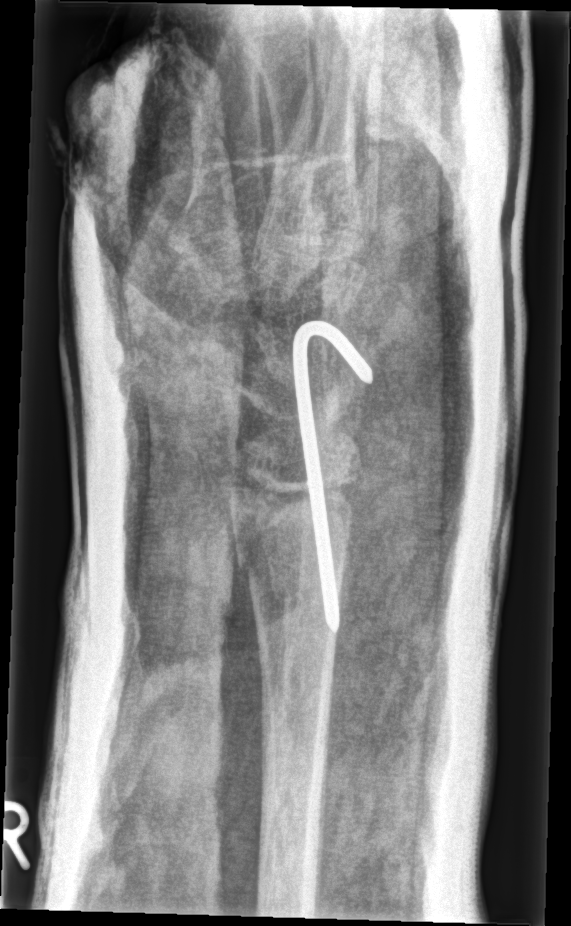 R wrist plain film, lateral view, age 10.3 y, female, follow-up study, in cast, 571 by 926 pixels:
One fracture at [220, 462, 359, 582].
Hardware — [289, 318, 378, 639].
Fracture classified AO/OTA 23-E/2.1; 23u-M/2.1.